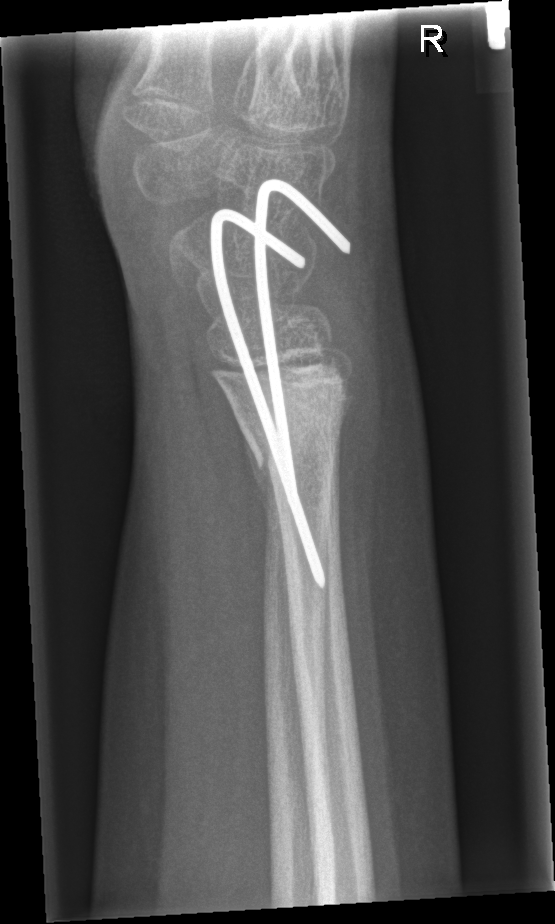

Lateral, right wrist X-ray, boy, 10.4 yo, 555 x 924 px:
FINDINGS — Reduced bone mineral density. Hardware — (205, 175, 354, 594). Bone fracture — (237, 366, 355, 471).